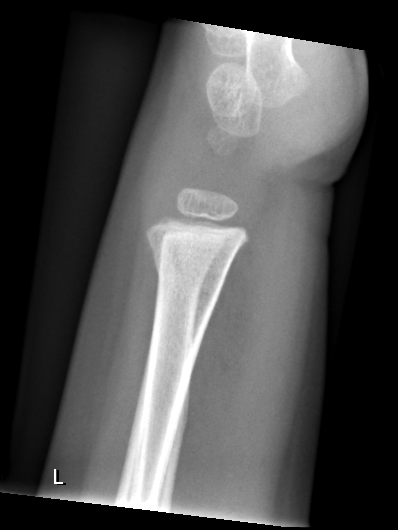
L wrist radiograph | lateral view | male, 5 yo | 398 by 530 pixels —
Findings: Fracture classified AO/OTA 23r-M/2.1. Pronator quadratus fat-pad sign: [x1=176, y1=220, x2=264, y2=451]. Bone fracture — [x1=144, y1=242, x2=230, y2=299].